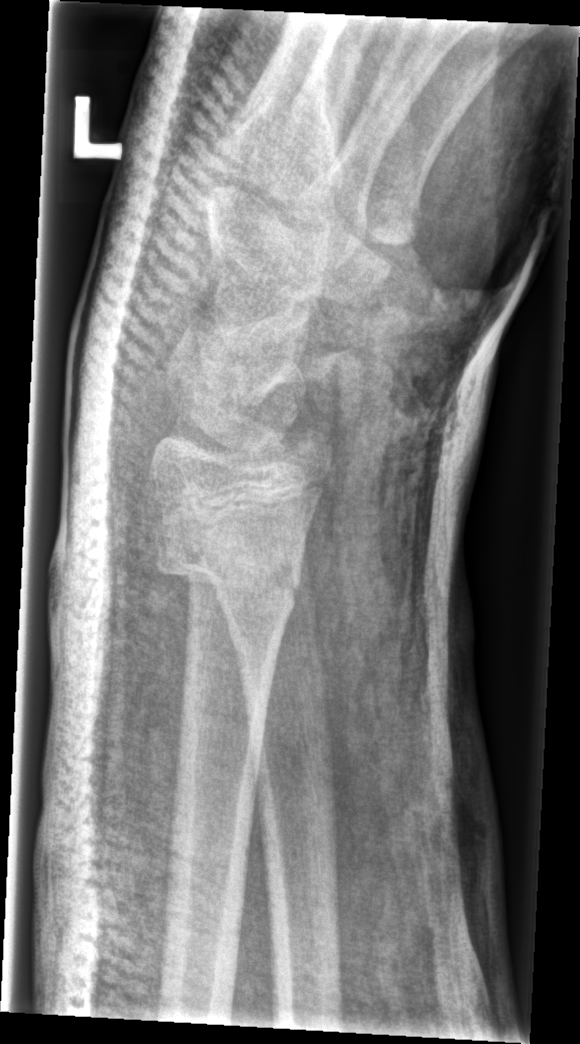

Left wrist radiograph, lat view, cast in situ.
Findings: (boxes as x1,y1,x2,y2 (top-left / bottom-right, pixel units)) Fracture: (left=149, top=521, right=306, bottom=610).